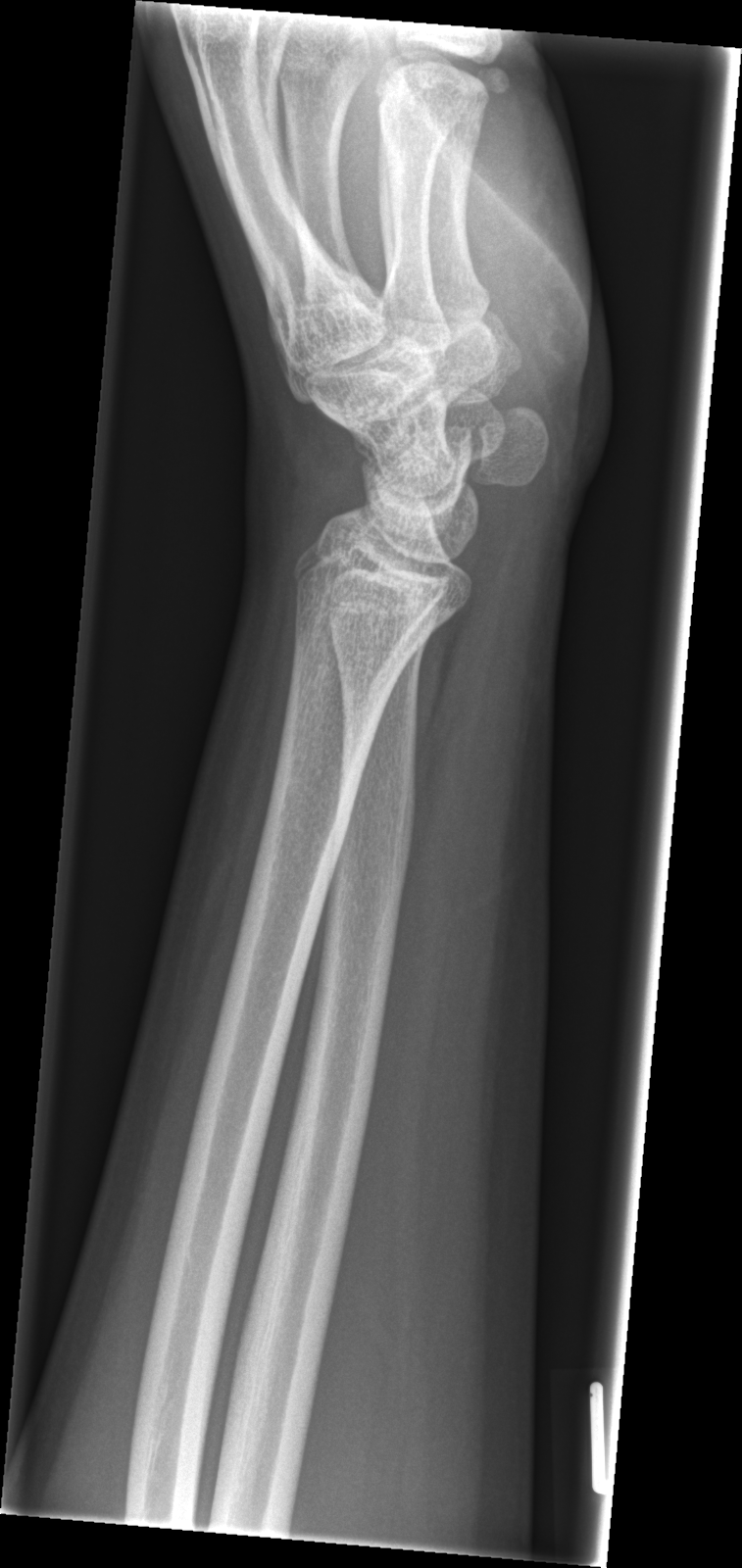
Lateral view; L pediatric wrist radiograph; girl, 14.6 yo; 742 x 1568 px
FINDINGS — No fracture labeled.